Lat | left wrist radiograph 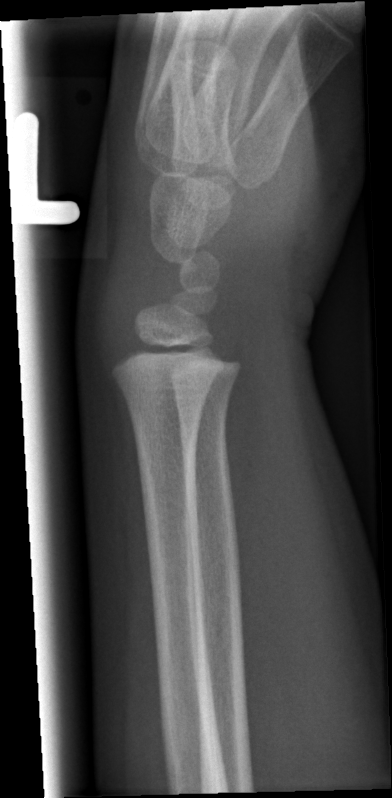

* No Fx annotated.